Lat view; left wrist X-ray; age 7.2 y, girl; 65.4 mm image width: 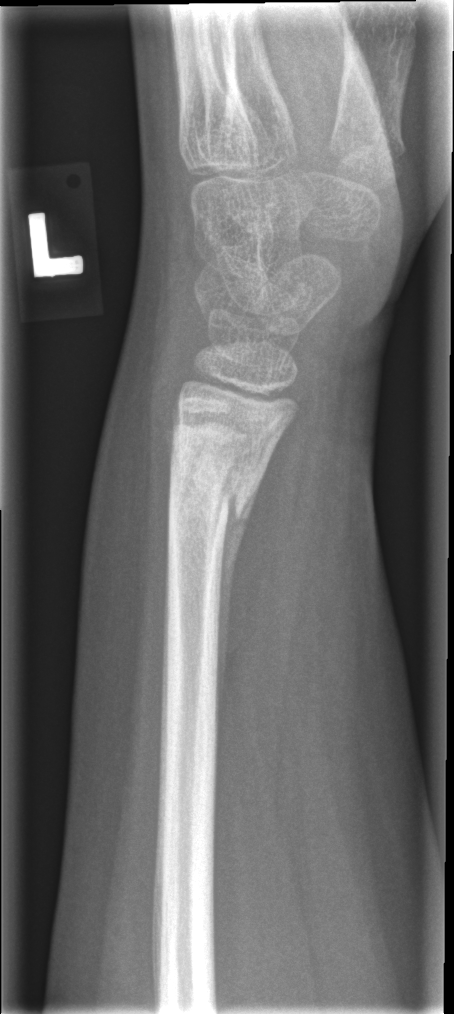 Boxes as x1,y1,x2,y2 (top-left / bottom-right, pixel units). Periosteal reaction: [220, 518, 247, 682]. Fx: [162, 432, 259, 528]. AO code 23r-M/3.1.